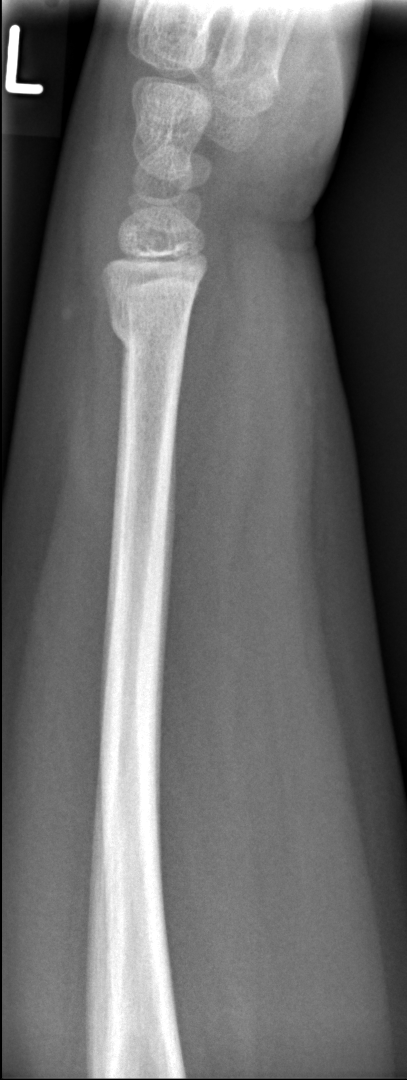 Left wrist plain film; lat; 5.9-year-old girl; initial study.
• Bone fracture — [x1=105, y1=295, x2=196, y2=356].